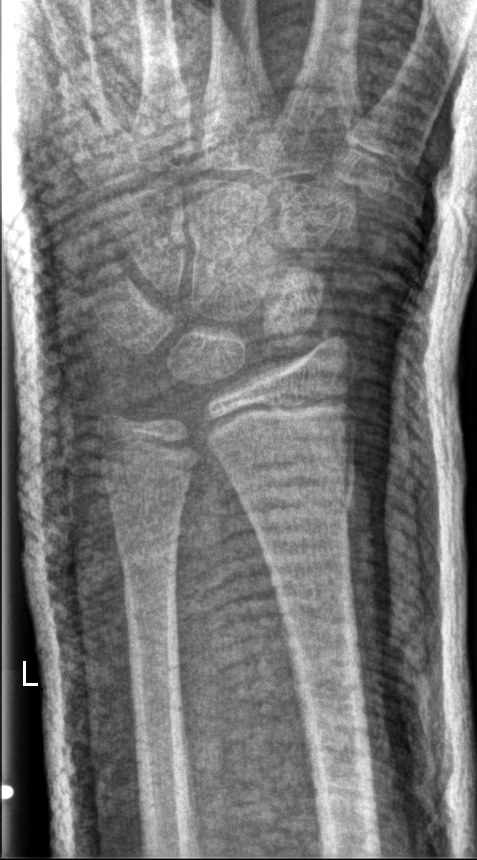
PA/AP, left wrist plain film, age 9.7 y, girl, cast present, image width 68.7 mm
FINDINGS: Fracture classified AO/OTA 23-M/2.1. Fx: 228,458,357,527.